PA/AP, right wrist plain film, 8.7y F, follow-up, 562 x 695 px.

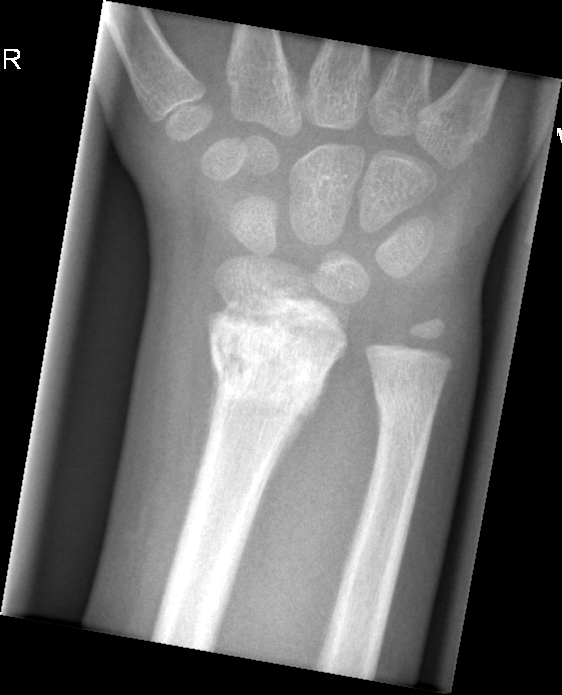

Periosteal reaction identified at [x1=250, y1=362, x2=332, y2=536] [x1=200, y1=337, x2=223, y2=454] [x1=372, y1=382, x2=382, y2=469]. Fracture classified AO/OTA 23r-E/2.1; 23u-M/2.1. Two Fx at [x1=203, y1=316, x2=332, y2=409]; [x1=372, y1=384, x2=442, y2=433]. Decreased bone density (osteopenia).